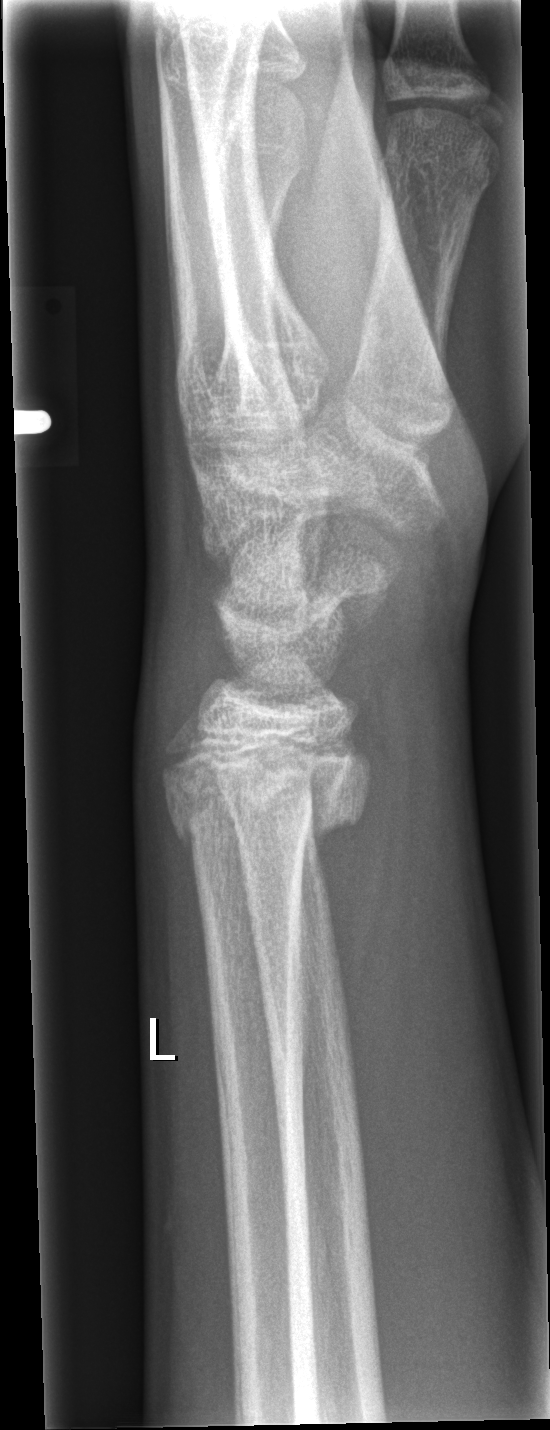 Left wrist radiograph; lateral; follow-up study.
Reduced bone mineral density. Fx: [x1=159, y1=752, x2=373, y2=856].